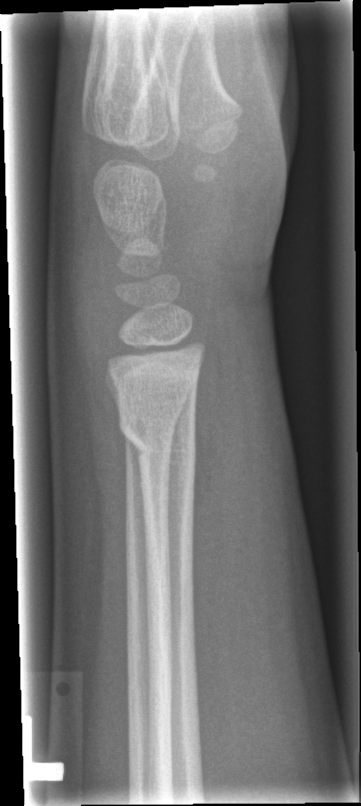

Left wrist radiograph, lateral, 361x806 —
Fx = 1 @ [114, 405, 200, 479]